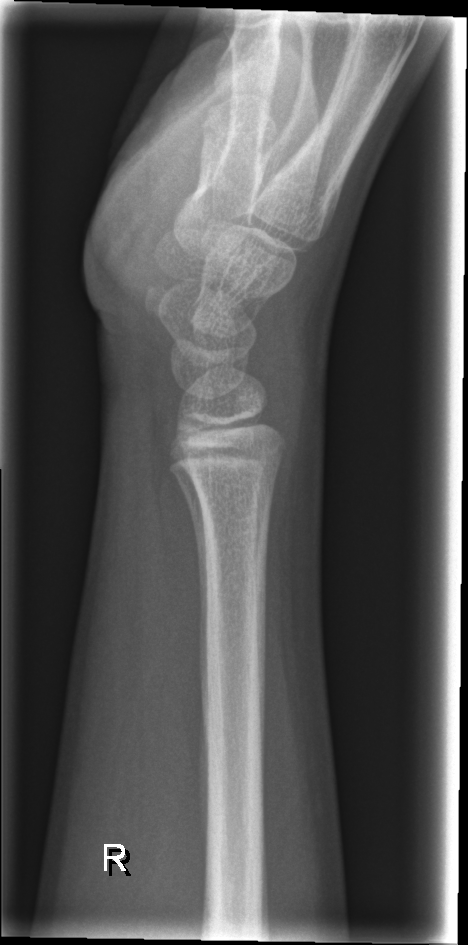

Lateral view; right wrist plain film; Siemens; 67.4 mm image width.
FINDINGS — No fracture labeled.